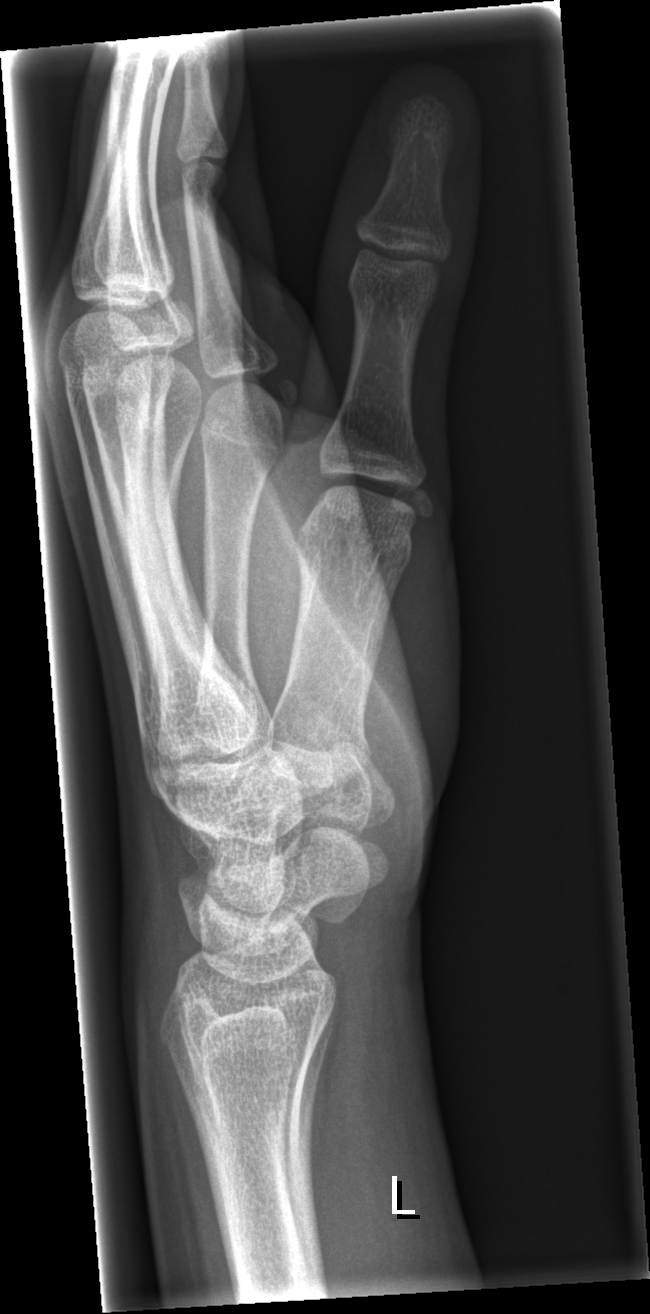
Lateral; left wrist pediatric wrist radiograph; 15.8-year-old female.
No fracture labeled.